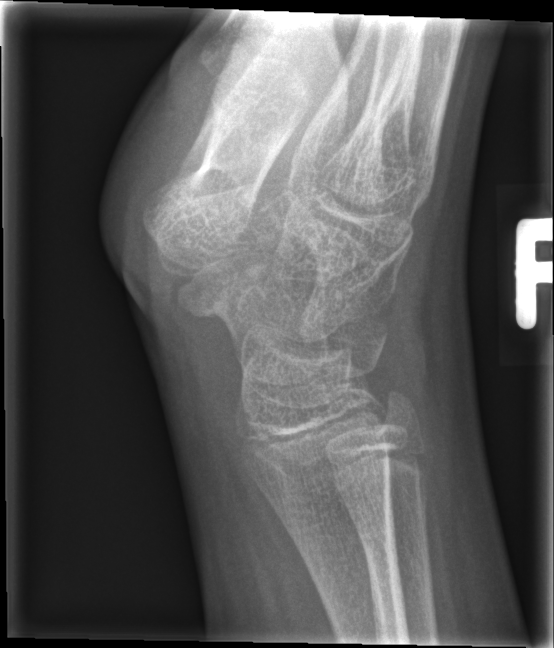 Right pediatric wrist radiograph; lateral projection:
Bone fracture: none labeled